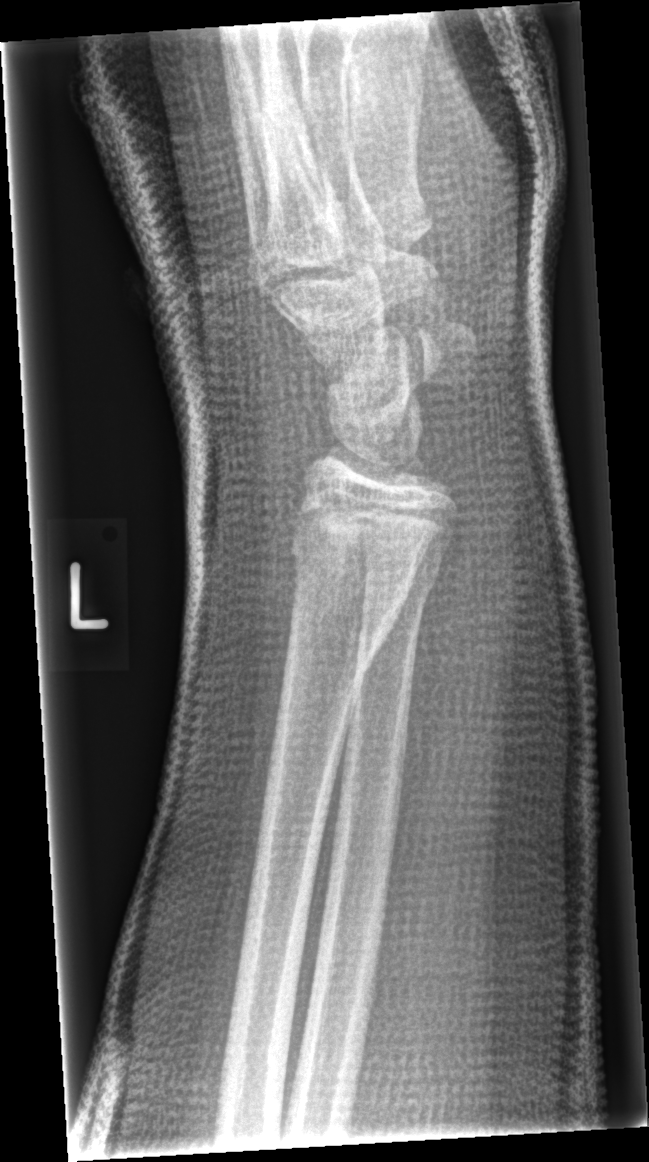

Lat view · left wrist X-ray · age 10.6 y, girl · follow-up study · image size 649x1162:
• AO/OTA classification: 23-M/3.1.
• Fx — (287, 495, 420, 629) (361, 543, 446, 602).